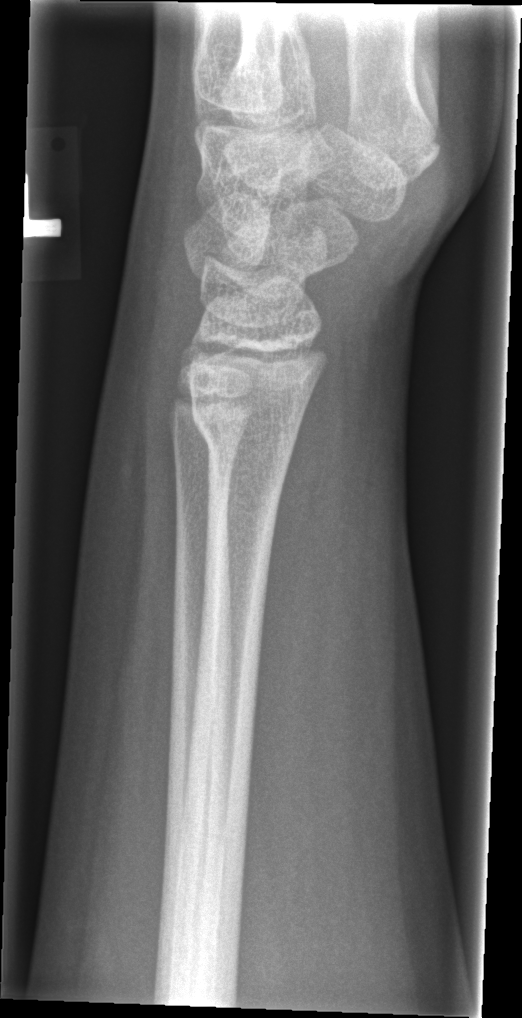

L pediatric wrist radiograph; lateral projection; 9.7-year-old girl; Siemens; 522 by 1018 pixels:
Pronator quadratus fat-pad sign = 1 @ [256, 352, 343, 638]
Fracture = [188, 393, 309, 474]